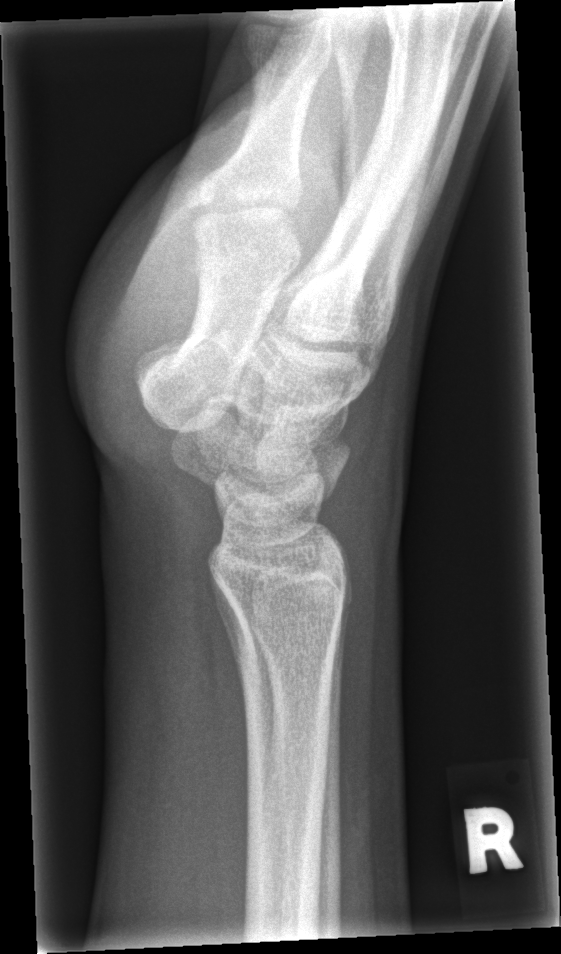 Lateral projection | R wrist X-ray | age 15 y, female.
fracture: none labeled